PA/AP projection · right wrist plain film · 14.9-year-old female 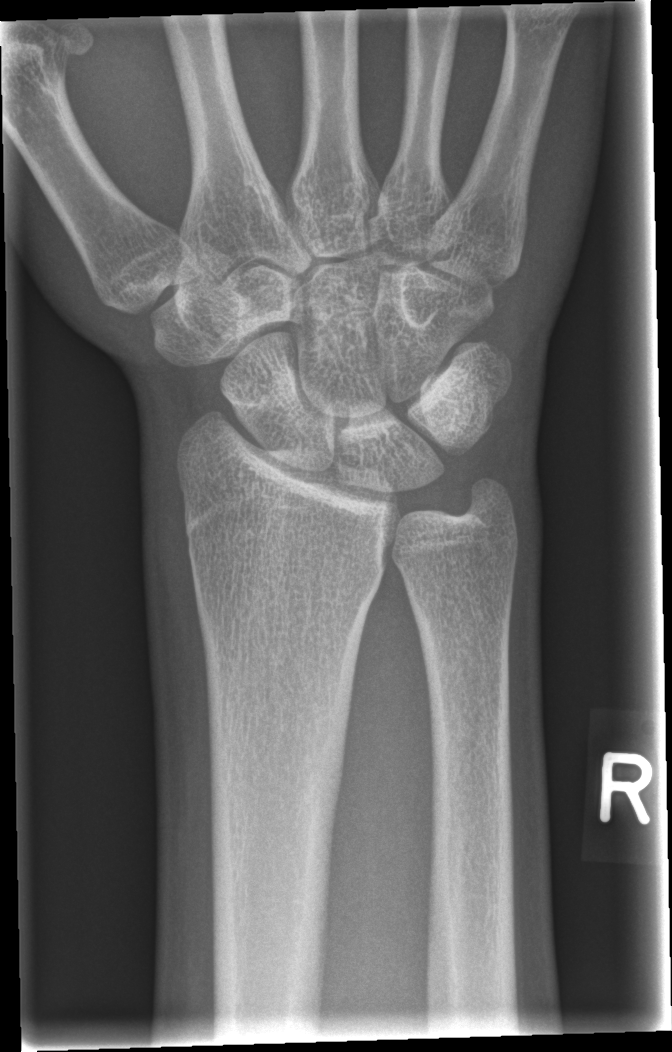

Fx: none labeled